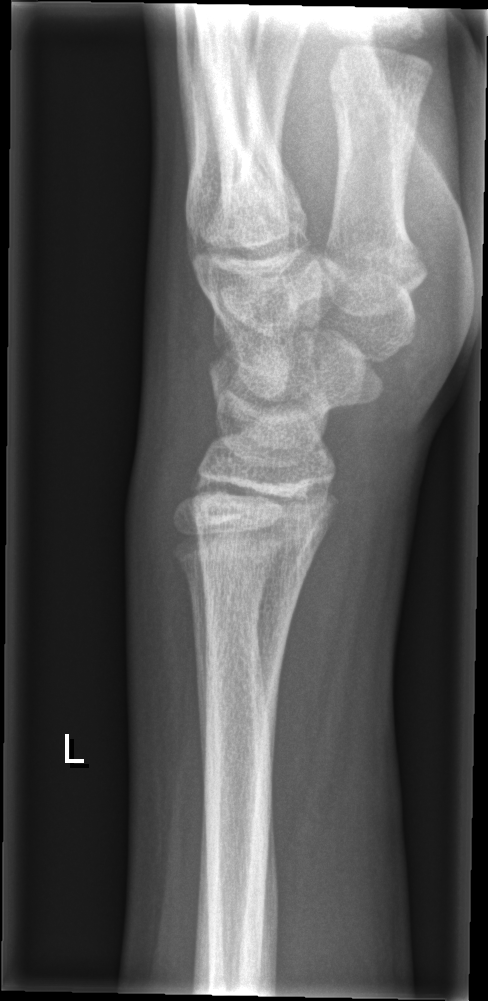

Left wrist radiograph; lat projection.
Findings: Fracture: none labeled.